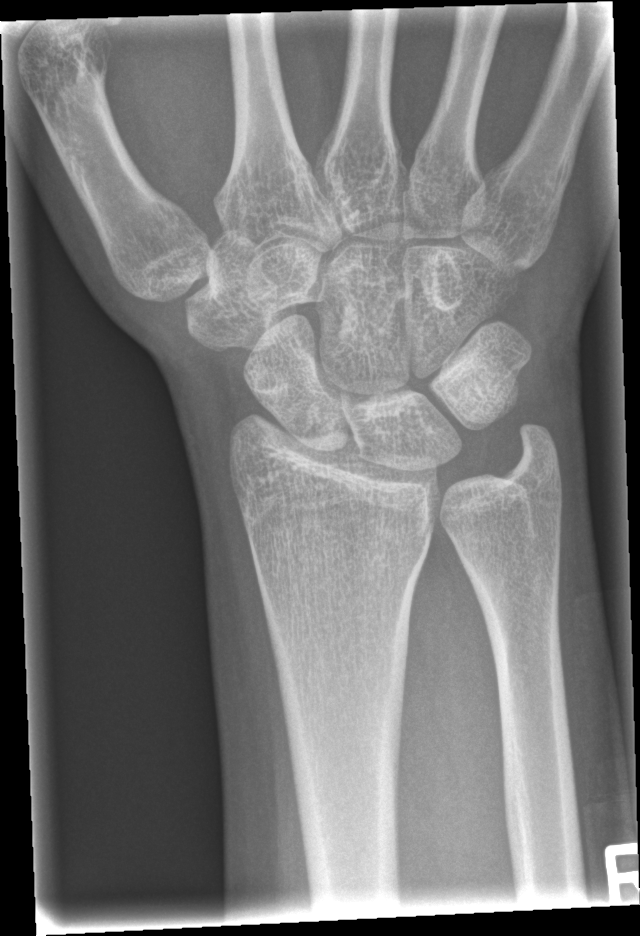

Frontal | Rt pediatric wrist radiograph | 16.2y F
No fracture bounding box.